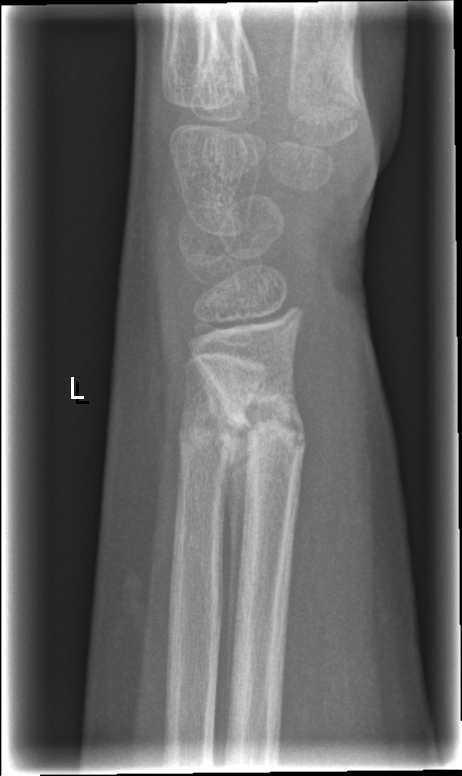

Left wrist pediatric wrist radiograph; lat projection; 5.2y F; acquired on Siemens:
AO classification: 23-M/3.1
periosteal thickening: bbox(193, 356, 253, 741)
fracture: 2 @ bbox(226, 388, 307, 467); bbox(174, 406, 242, 464)
osteopenia: present